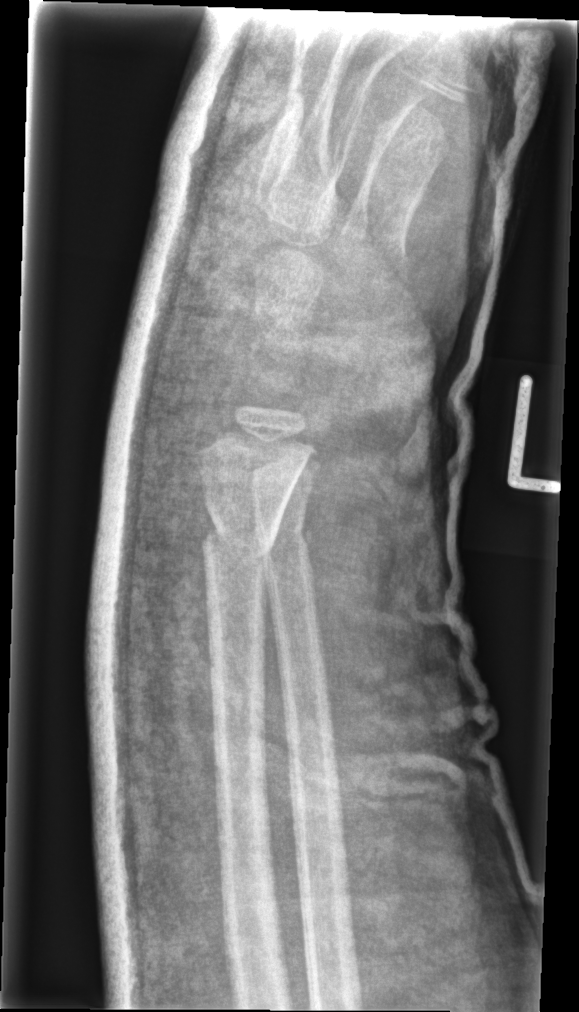

Lateral projection · Lt wrist XR · 6.8-year-old boy · follow-up:
- Bone fracture: (left=193, top=494, right=279, bottom=583) (left=252, top=496, right=314, bottom=586).
- AO code 23-M/3.1.